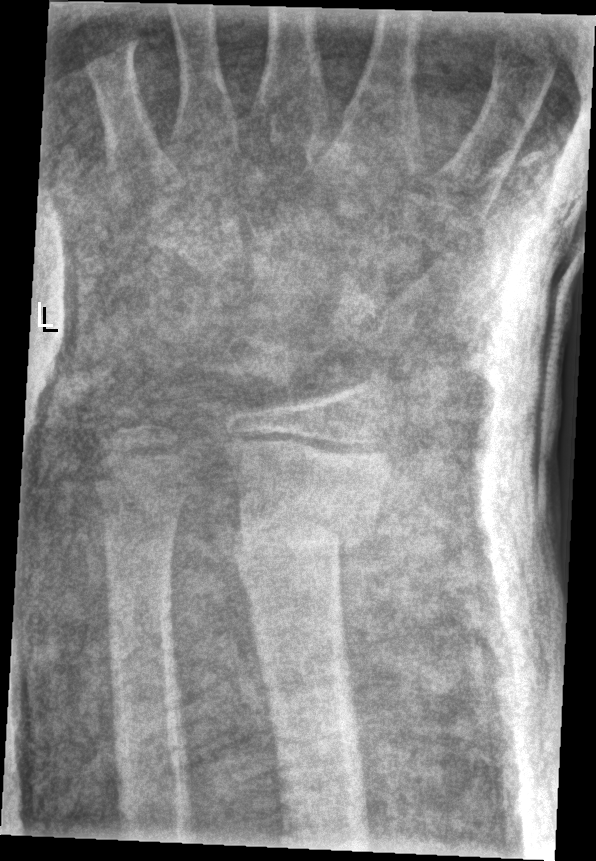
Lt plain radiograph of the wrist | AP projection | cast in situ | Siemens —
FINDINGS — (coordinates are [x1, y1, x2, y2] in image pixels) Bone fracture: (226, 492, 377, 572).